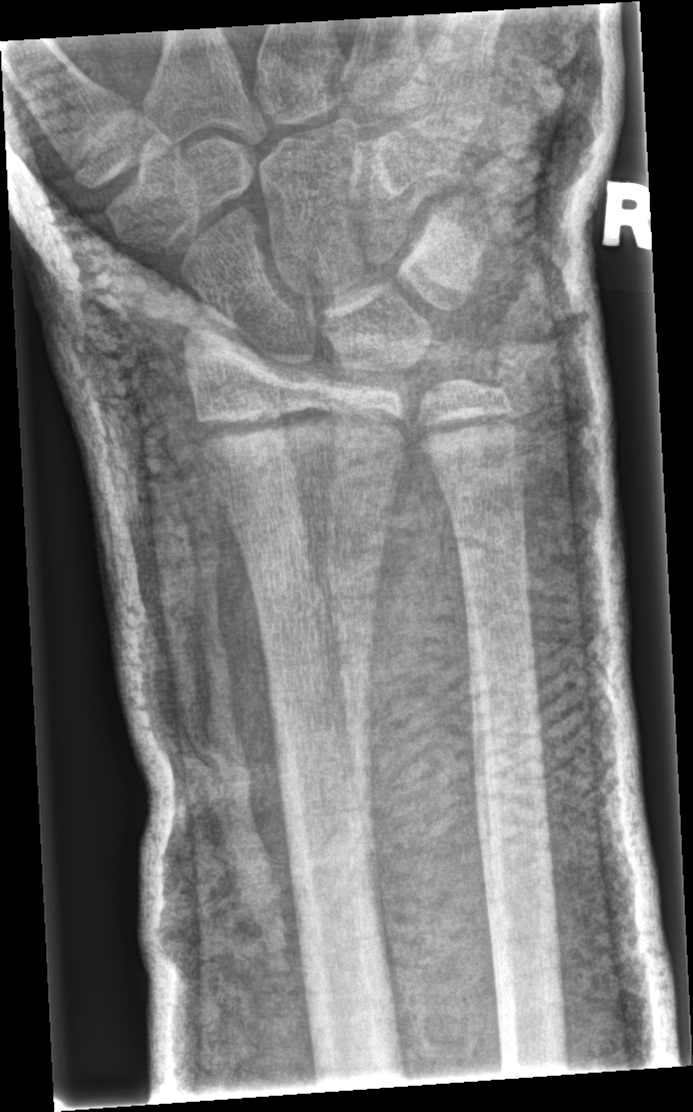 R wrist X-ray | PA/AP view | 13.8y M —
* Fracture — (193, 397, 407, 481).